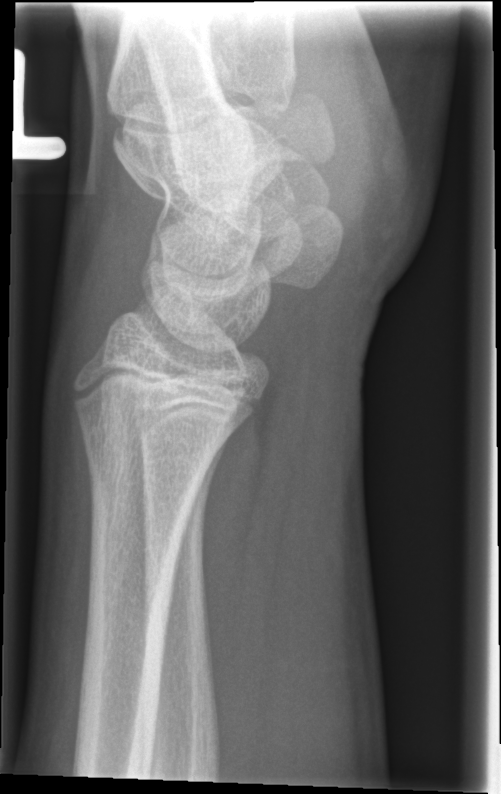 Lat view; left wrist XR; pediatric patient (male, age 14); initial study; image 72.1 mm wide:
Q: Locate any fractures.
A: No fracture bounding box